Right wrist pediatric wrist radiograph; lateral view; pediatric patient (female, age 10.2); follow-up study; image 104.8 mm wide.
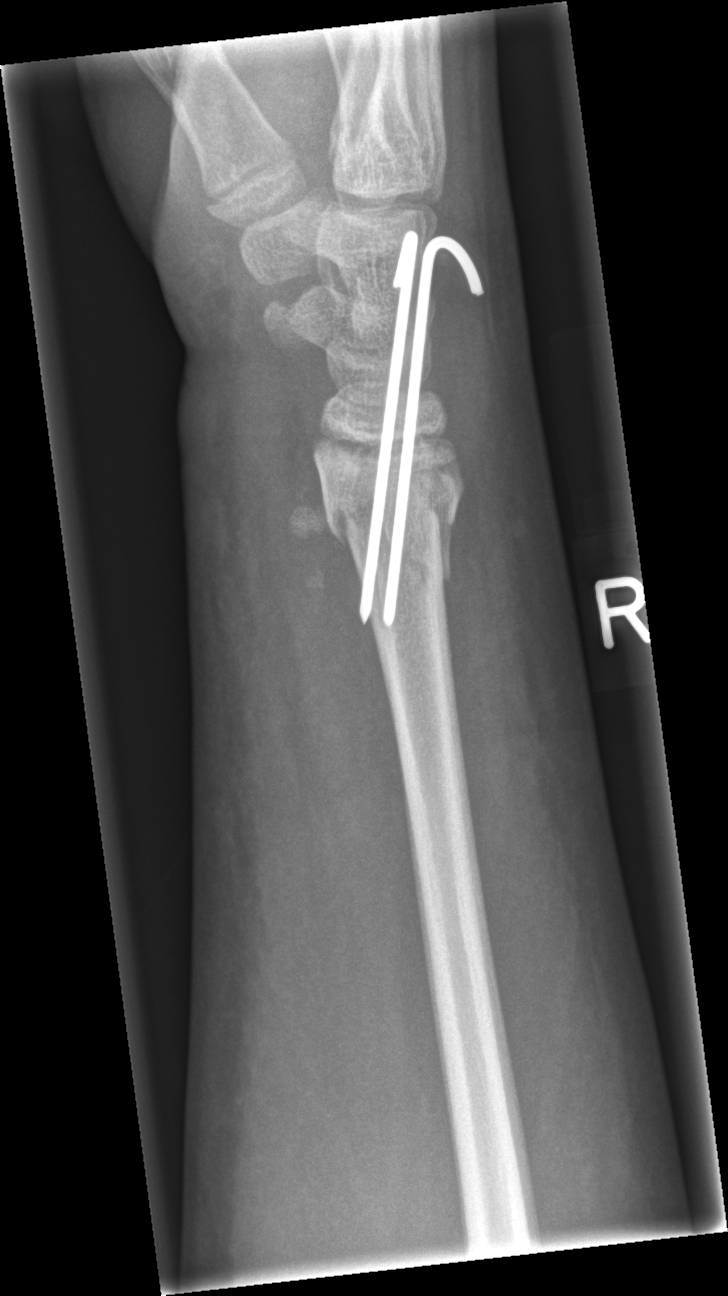
One bone fracture at 313 473 469 606. Soft tissue abnormality — 175 377 389 851. Metallic hardware: 357 225 485 630.